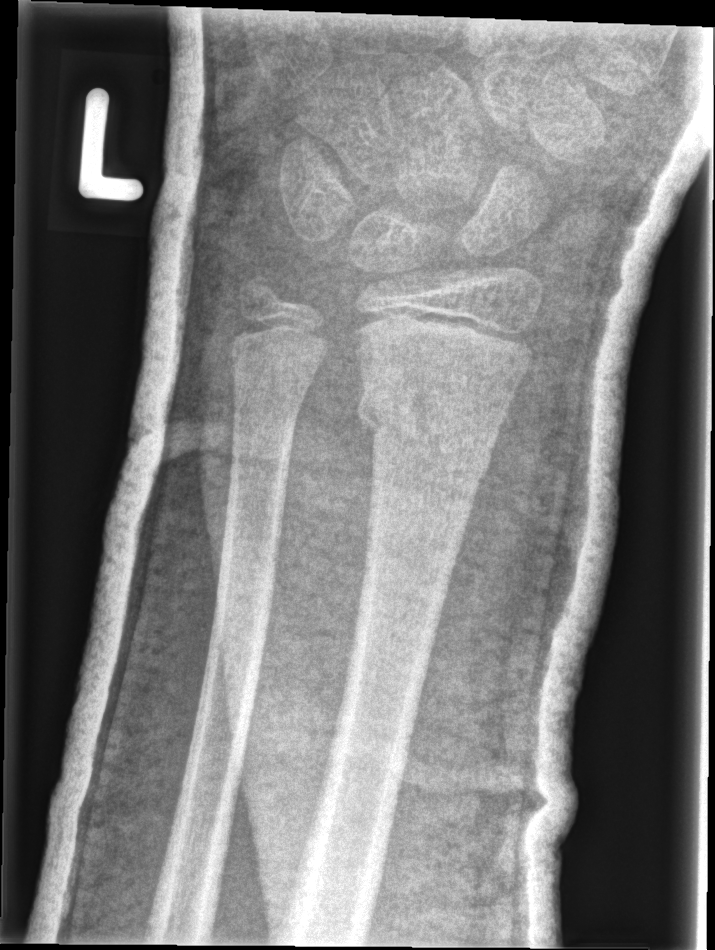

L plain radiograph of the wrist · frontal · cast in situ:
- Two Fx at 354,377,500,478; 229,265,294,320.